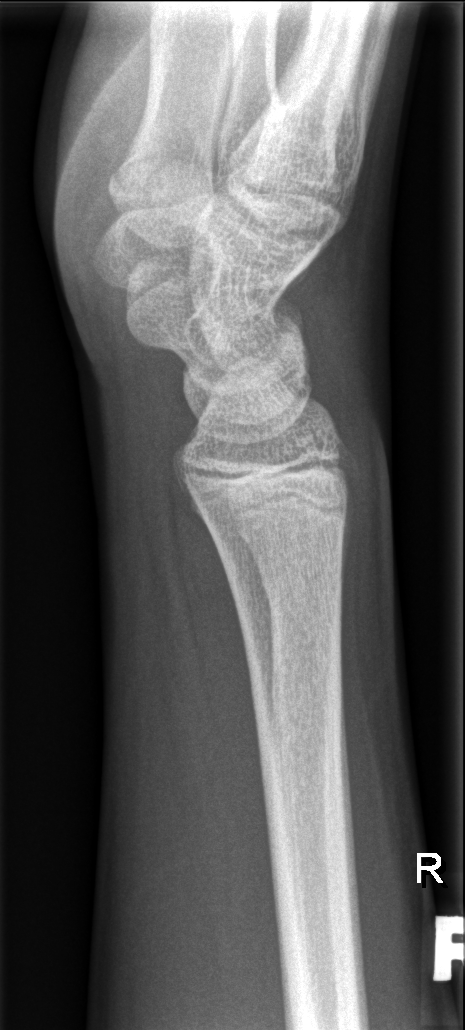 Lat view; right wrist radiograph; 14.4-year-old boy; 465 x 1030 px —
Bone fracture = none labeled